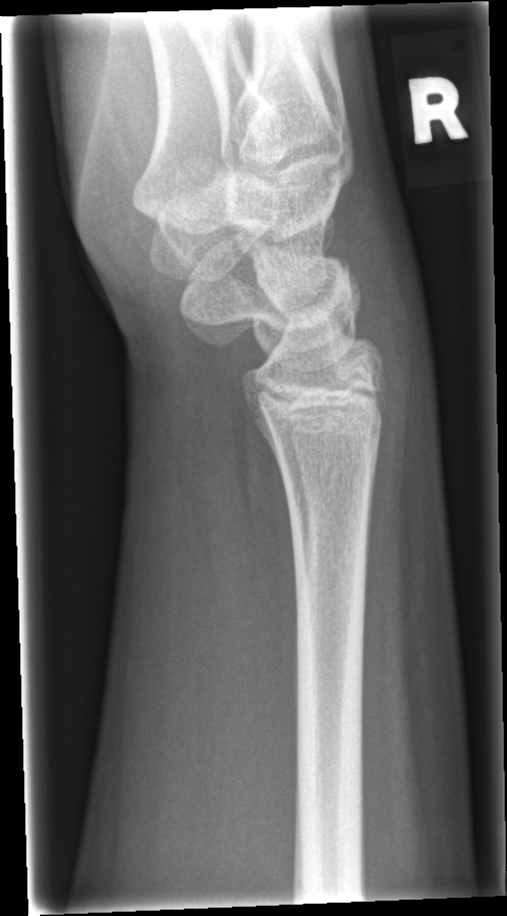 R wrist plain film · lateral · 12.8y F
bone fracture = none labeled